Right wrist radiograph · lateral view · pediatric patient (girl, age 16.2) · acquired on Siemens:

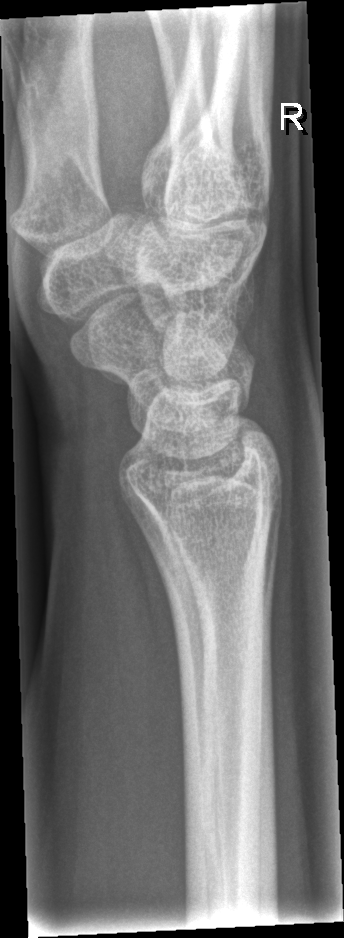
Q: Locate any fractures.
A: No fracture bounding box